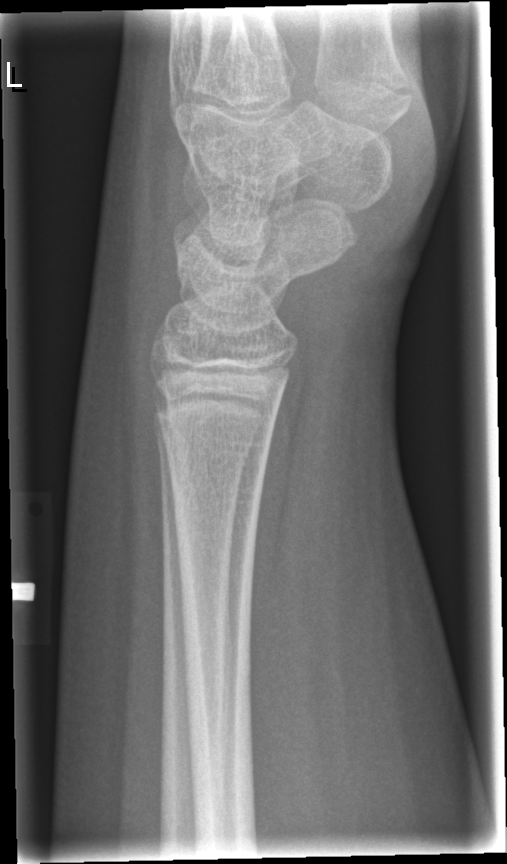 Lateral view · L plain radiograph of the wrist · female, 10.7 yo · presentation radiograph —
Fx: none labeled